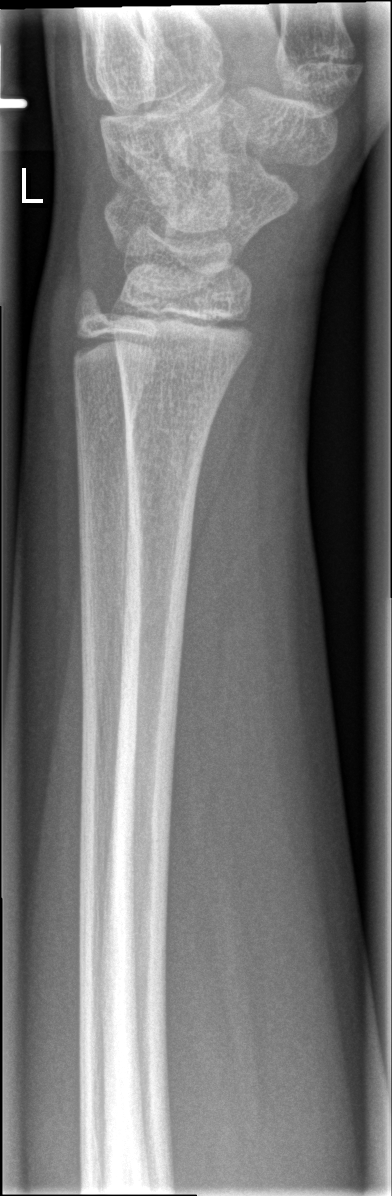

Lateral | left wrist X-ray | Siemens | 392 by 1196 pixels —
No Fx annotated.